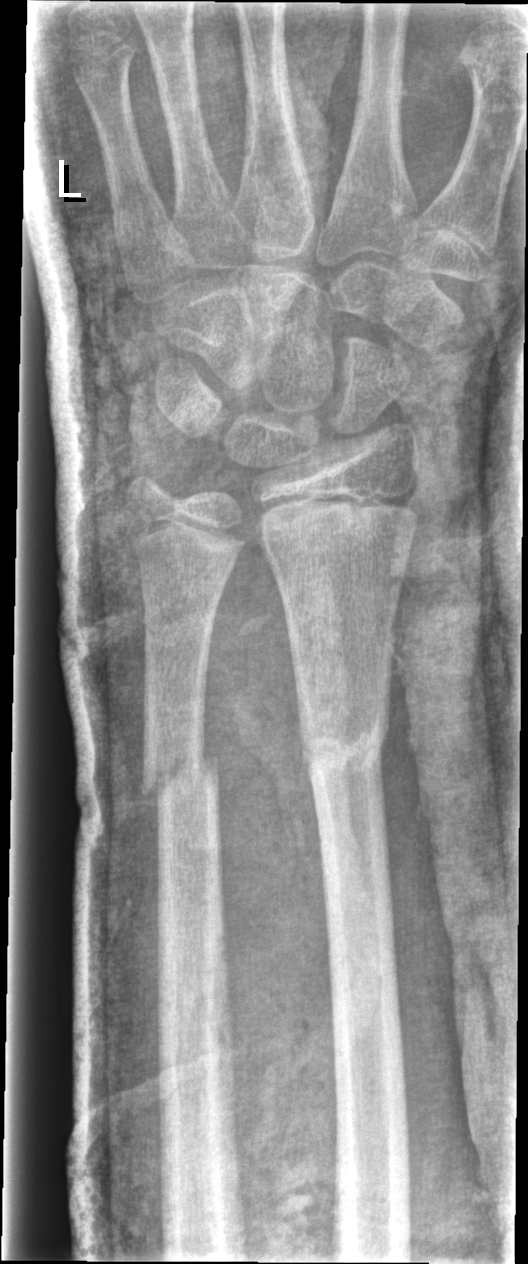
Frontal, left wrist radiograph —
Q: Locate any fractures.
A: Fx — (290, 709, 400, 792); (135, 731, 228, 820)
Q: What is the AO/OTA classification?
A: Fracture classified AO/OTA 22-D/4.1